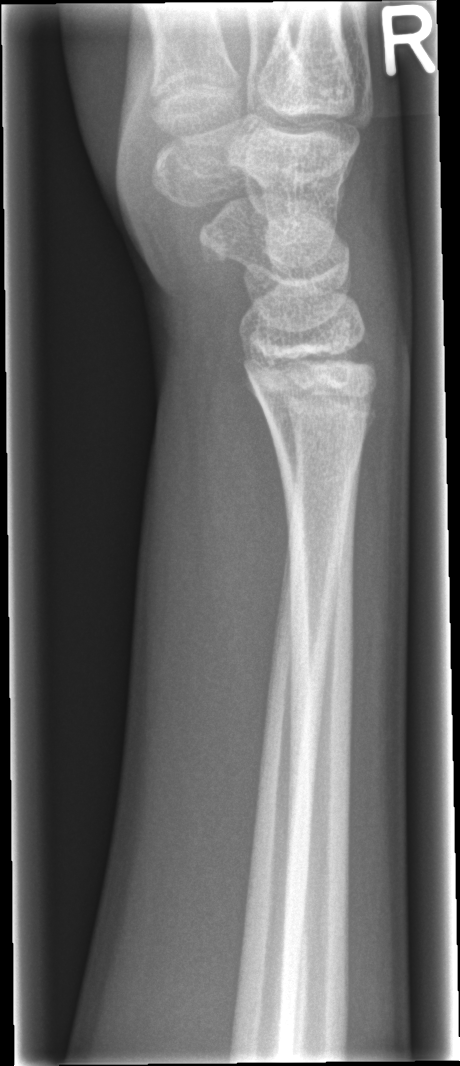
Right wrist XR, lateral view, age 13.5 y, male, presentation radiograph, equivocal findings:
Pronator sign: (left=195, top=344, right=295, bottom=729).
AO code 23r-E/1.
Fracture present but not clearly seen in this view.